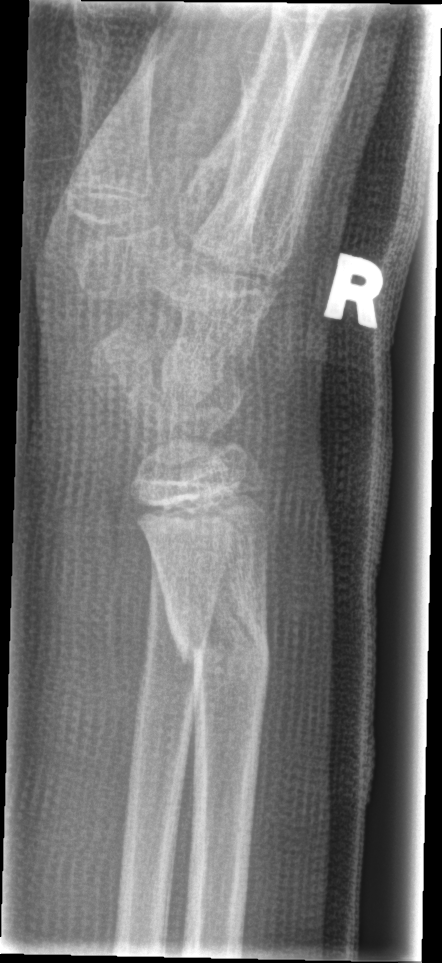
Right wrist pediatric wrist radiograph | lat projection | age 10.1 y, girl | 442 x 963 px —
FINDINGS — Fracture: 173,588,274,679. AO/OTA classification: 23-M/2.1.